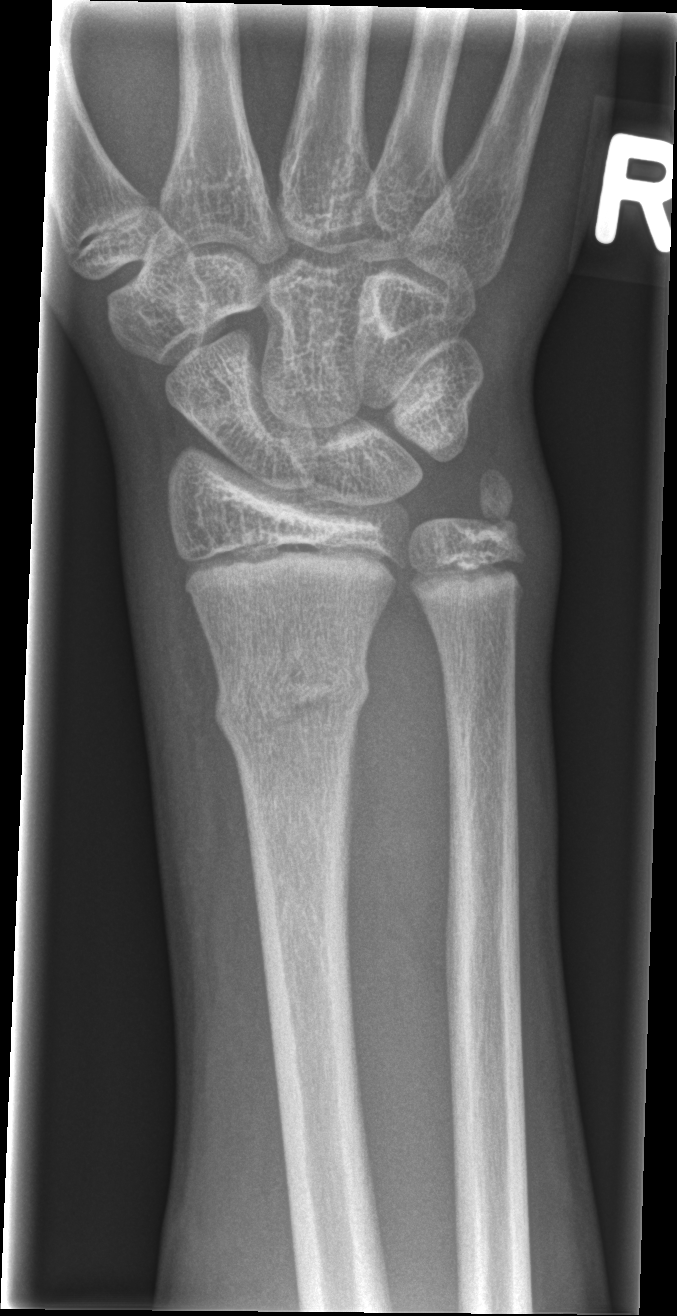 AP projection; Rt wrist XR
Q: Any fracture seen?
A: Two Fx at bbox(211, 647, 373, 766) bbox(464, 463, 529, 554)